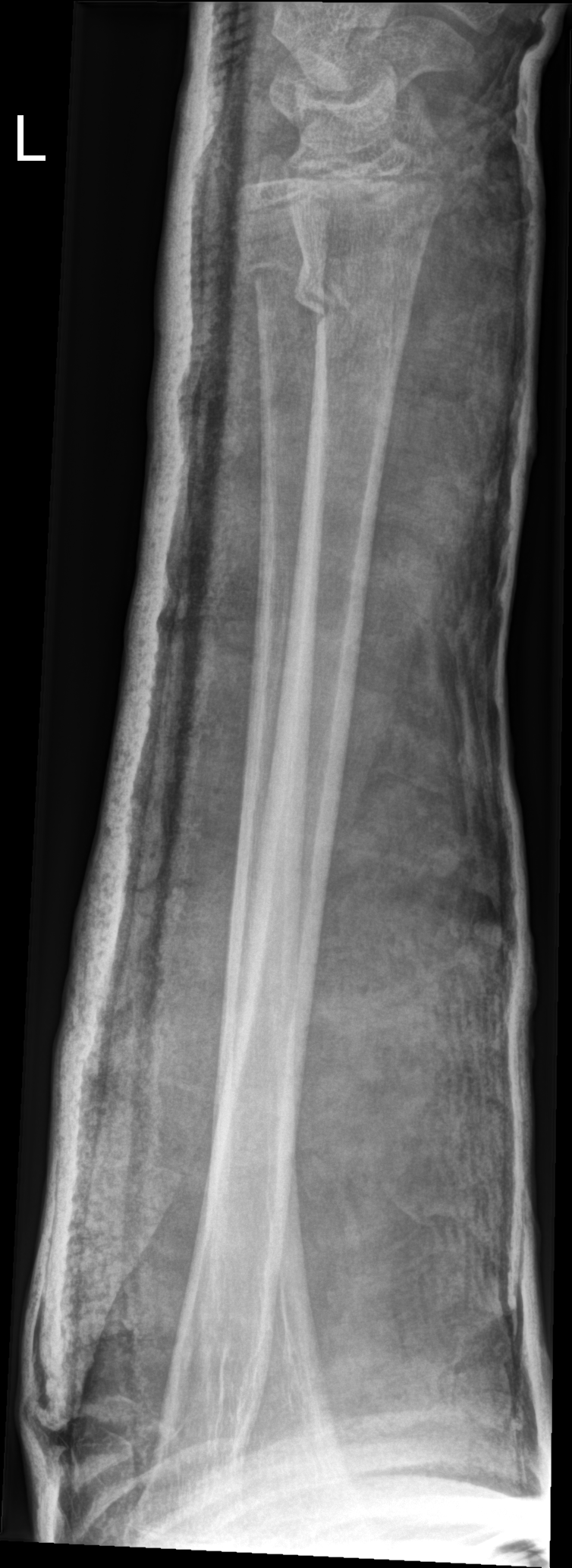

L wrist plain film, lat view, subsequent exam, image width 108.6 mm, 572 by 1568 pixels.
Bone fracture: (290, 252, 410, 359); (231, 239, 331, 309)
AO code: 23r-M/3.1; 23u-M/2.1; 23u-E/7